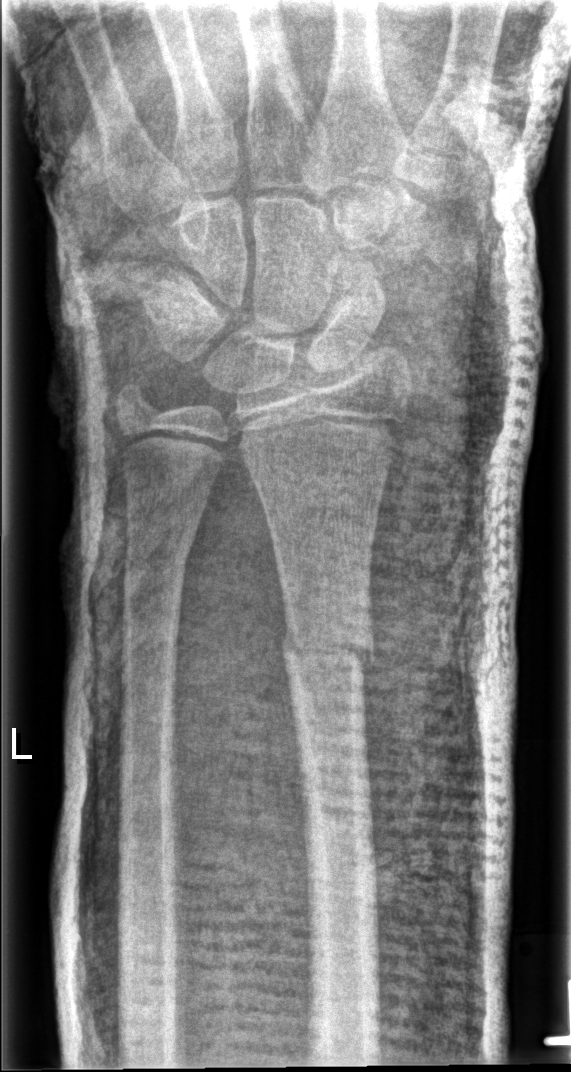 PA projection; Lt plain radiograph of the wrist; follow-up study:
- AO/OTA classification: 23r-M/3.1; 23u-M/2.1.
- Two bone fractures at (270, 590, 382, 701); (116, 529, 195, 613).